Right wrist radiograph; frontal; index exam.

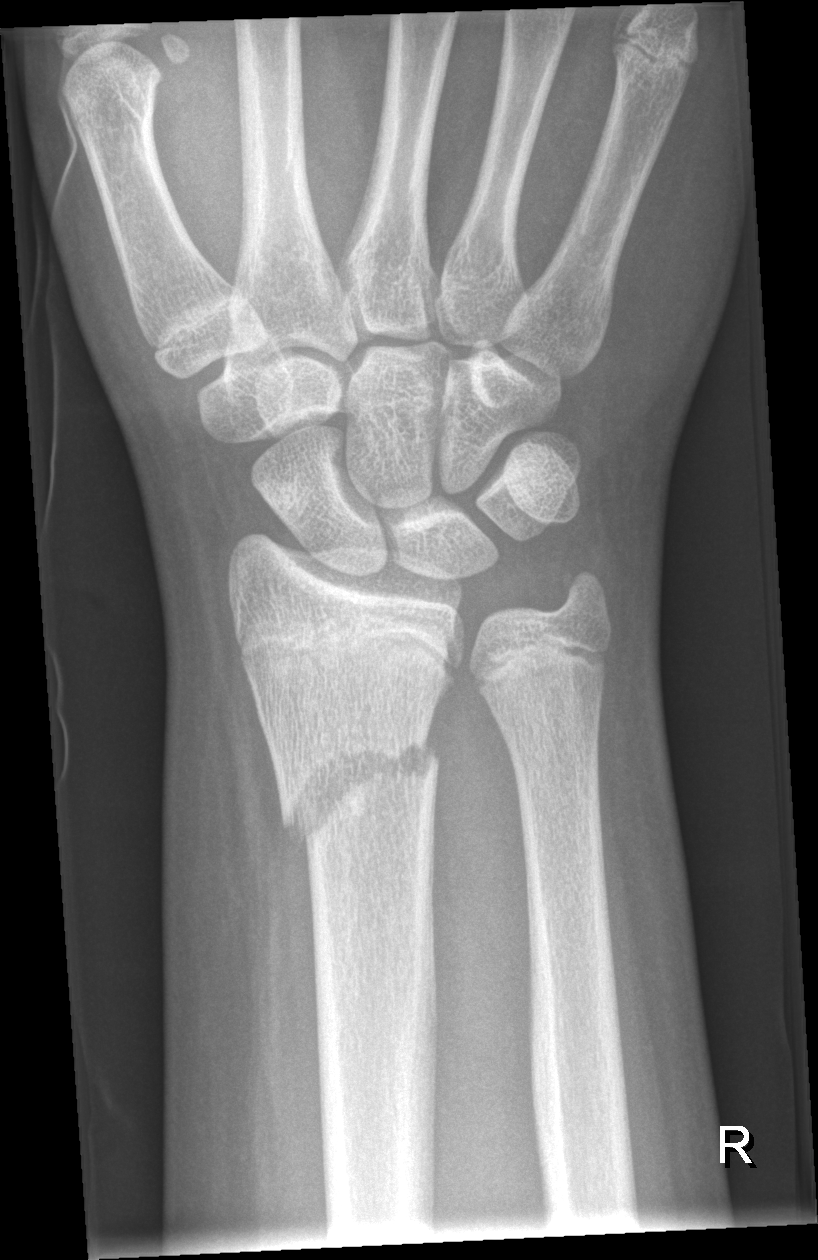 (coordinates are [x1, y1, x2, y2] in image pixels)
Fracture = 2 @ 277 737 442 858; 541 558 620 630